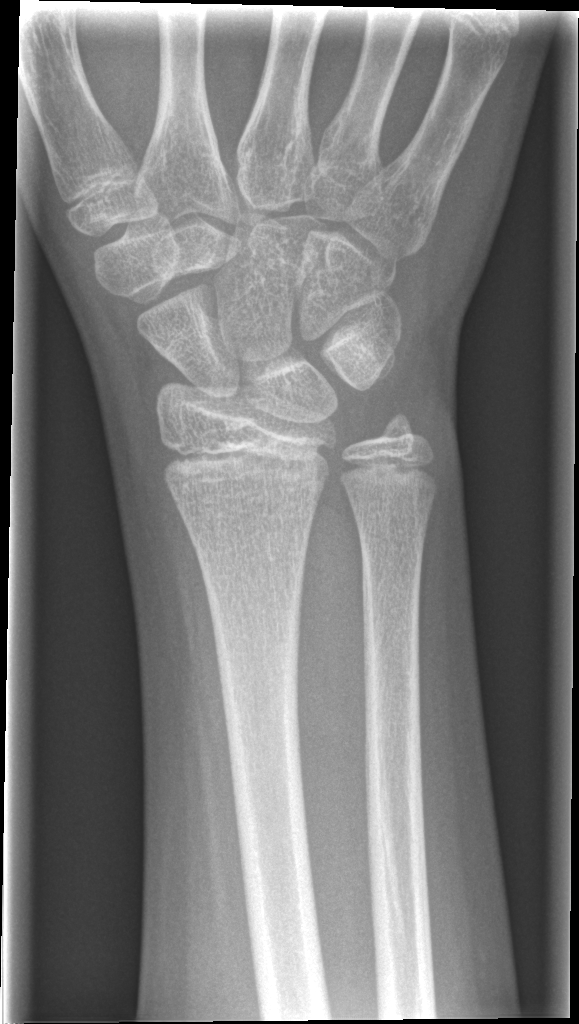 Rt wrist radiograph; PA/AP projection; pediatric patient (girl, age 12); index exam; 579 x 1024 px.
fracture: none labeled